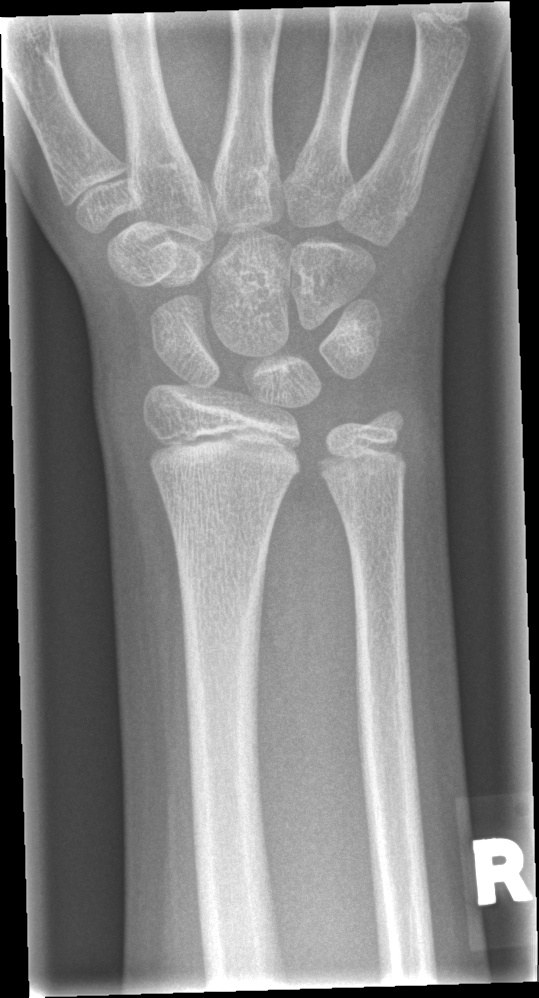 Right wrist pediatric wrist radiograph · AP view · index exam.
{"fracture": "none labeled"}